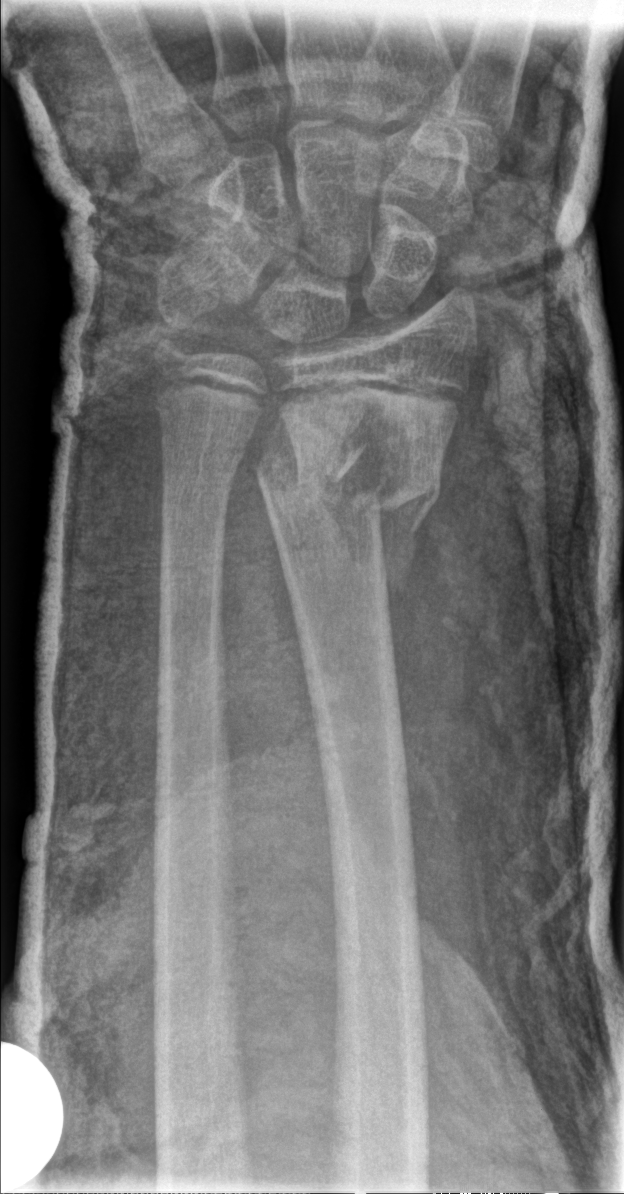

Left wrist X-ray, posteroanterior projection, 11.3y M, imaged through cast, detector: Siemens —
Bounding boxes in image-pixel xyxy.
Fracture identified at 251,403,448,598.
Fracture classified AO/OTA 23r-M/3.1; 23u-M/2.1.